AP · R wrist radiograph · pediatric patient (boy, age 12.9):
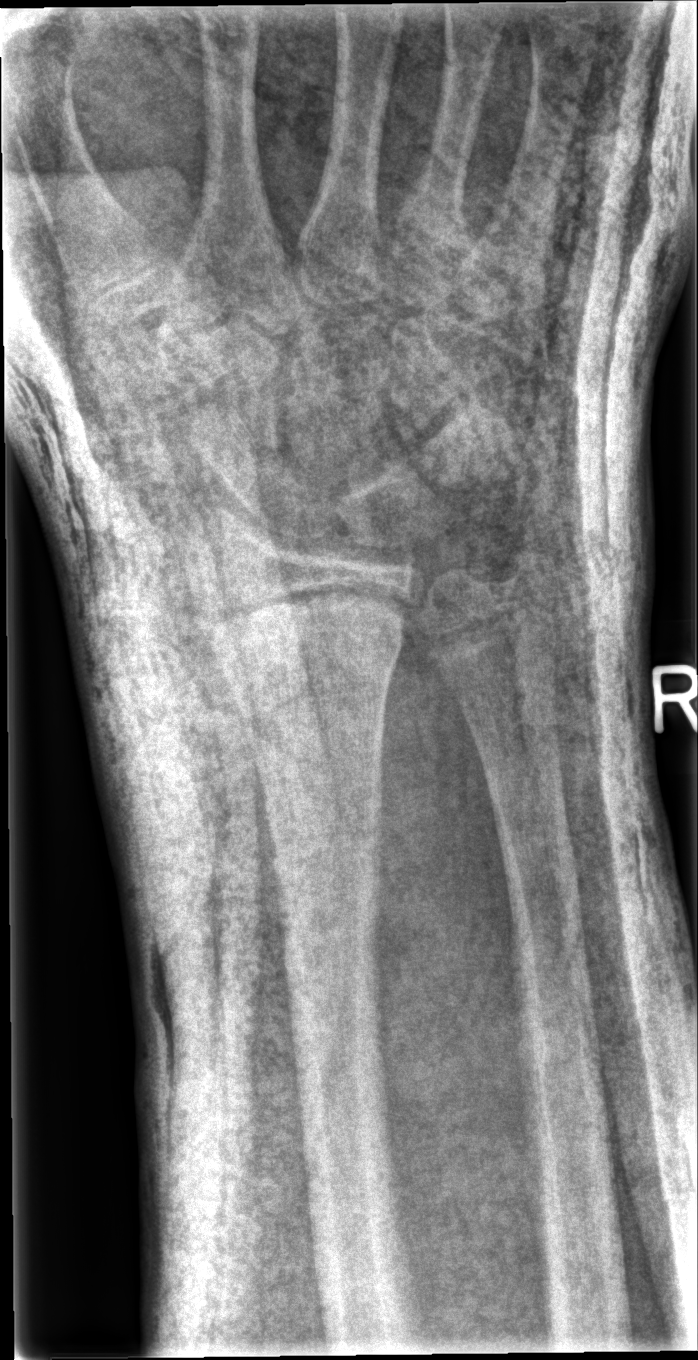
Bone fracture = present but not clearly seen in this view